Lateral | left wrist plain film | pediatric patient (male, age 2.4) | Siemens | 410 by 577 pixels:

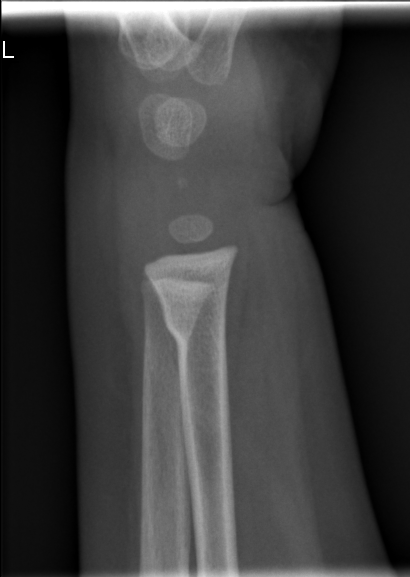 Fracture classified AO/OTA 23-M/2.1. Fx: (161, 308, 229, 347).